Lt wrist XR; PA/AP view; in cast 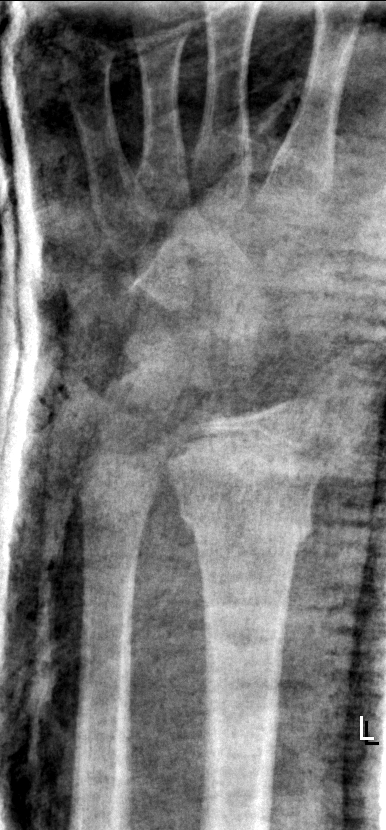
AO/OTA classification: 23-M/2.1.
Bone fracture identified at 174,483,316,547.